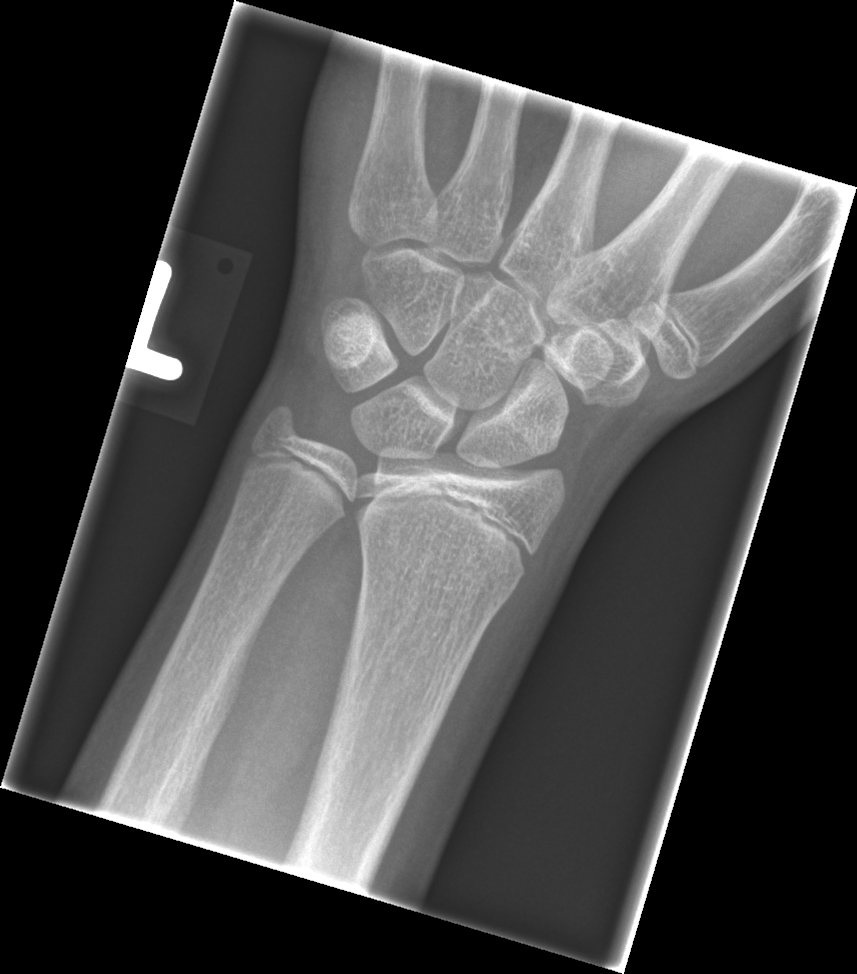
PA/AP projection, left wrist radiograph.
• Pixel coordinates, top-left origin, xyxy.
• AO/OTA classification: 23r-M/2.1.
• Fx — 354 522 519 616.